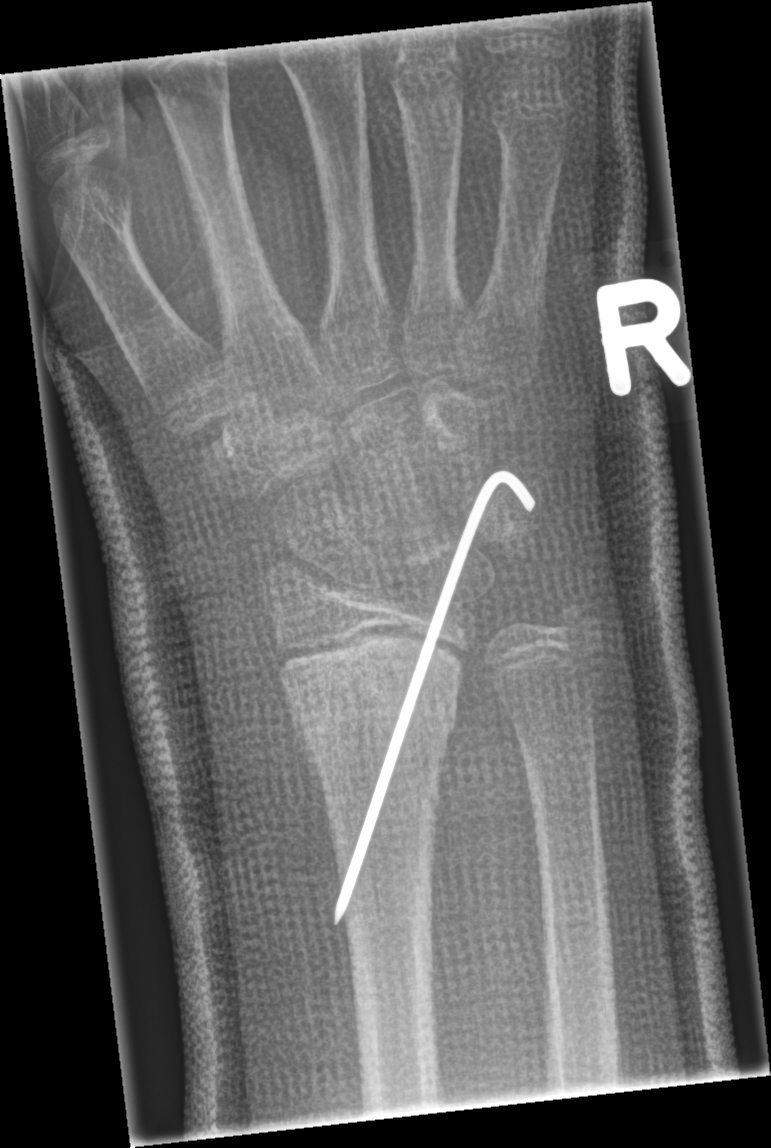
Posteroanterior projection; R wrist plain film; follow-up.
(boxes as x1,y1,x2,y2 (top-left / bottom-right, pixel units))
Q: Any metal present?
A: Metallic implant: <334,464>-<537,923>
Q: What is the AO/OTA classification?
A: AO/OTA classification: 23r-M/3.1; 23u-E/7
Q: Fracture present?
A: Fractures — <283,644>-<464,772> <547,594>-<610,657>